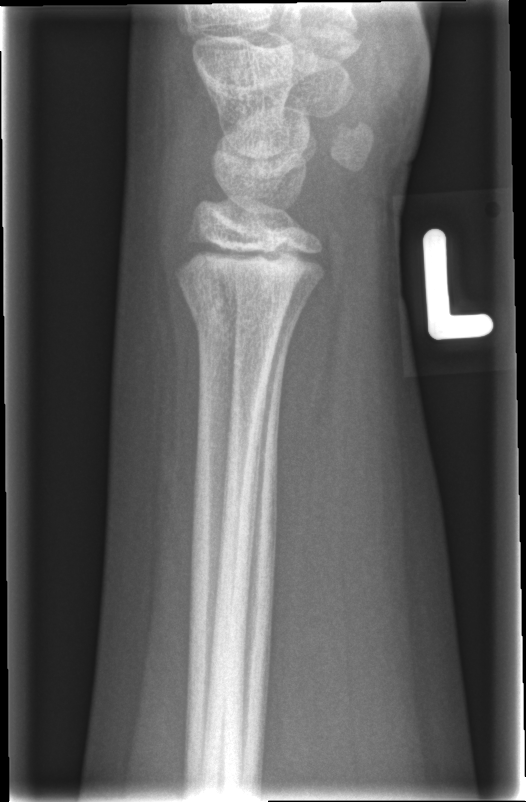 Lateral · Lt wrist plain film · 10.3y F —
Bounding boxes in image-pixel xyxy.
AO code 23r-M/2.1.
Bone fracture identified at 181 289 287 350.